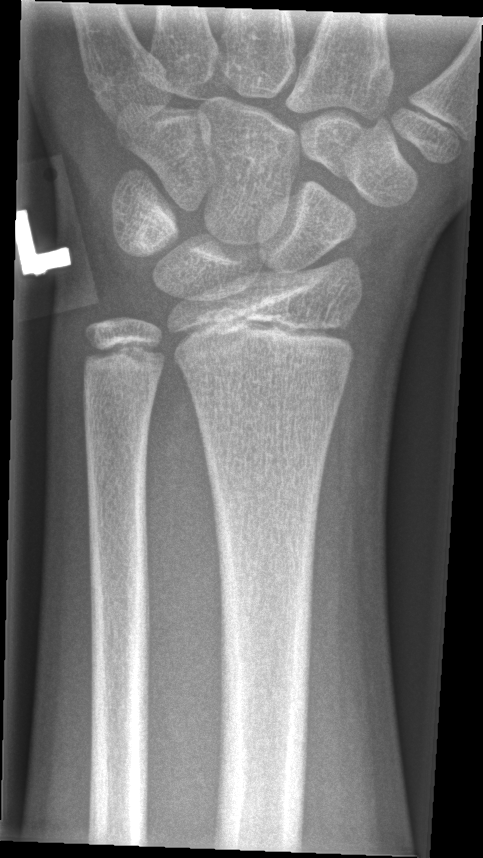
Posteroanterior; left pediatric wrist radiograph; 12.6y M; index exam.
FINDINGS — No Fx annotated.